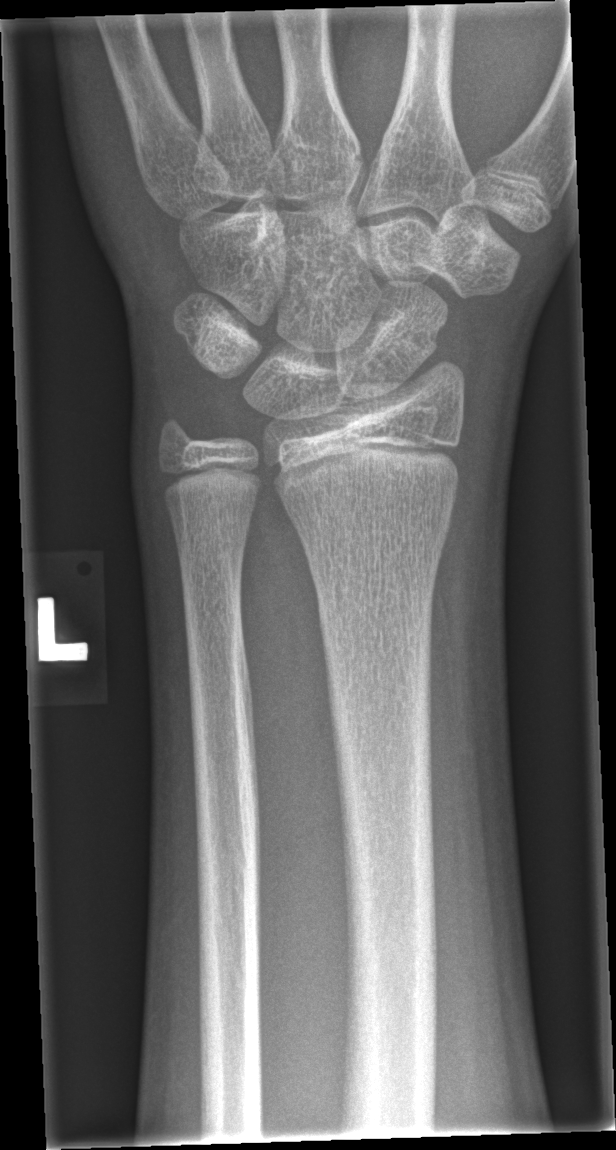

PA view, left wrist X-ray, age 13.2 y, female, image size 616x1150
No fracture annotation.